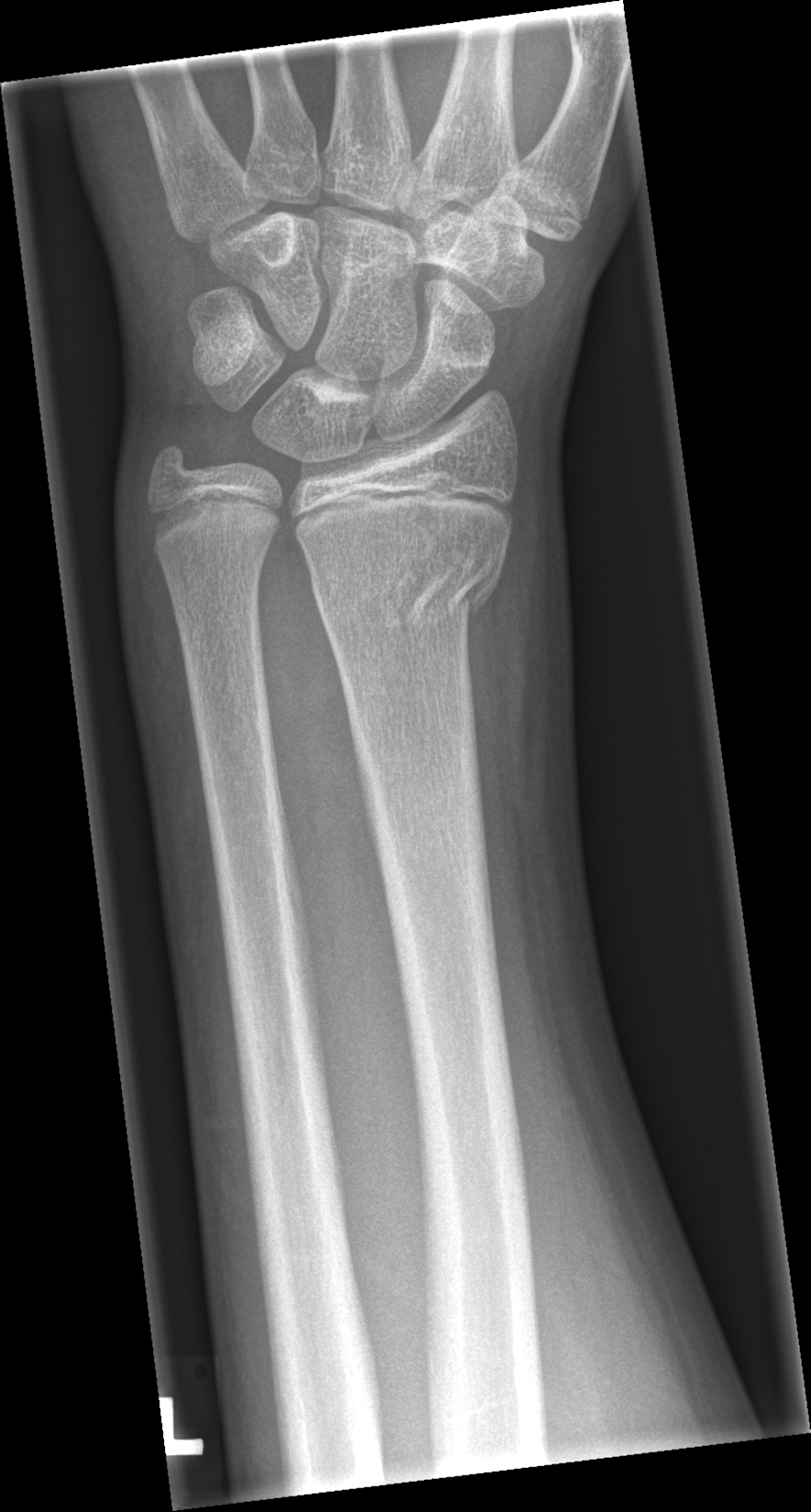
PA/AP projection | Lt wrist XR | age 14.2 y, male.
FINDINGS — (bounding boxes in image-pixel xyxy) Bone fracture: (left=292, top=501, right=519, bottom=641), (left=144, top=482, right=287, bottom=563). AO code 23r-M/3.1; 23u-E/2.1.